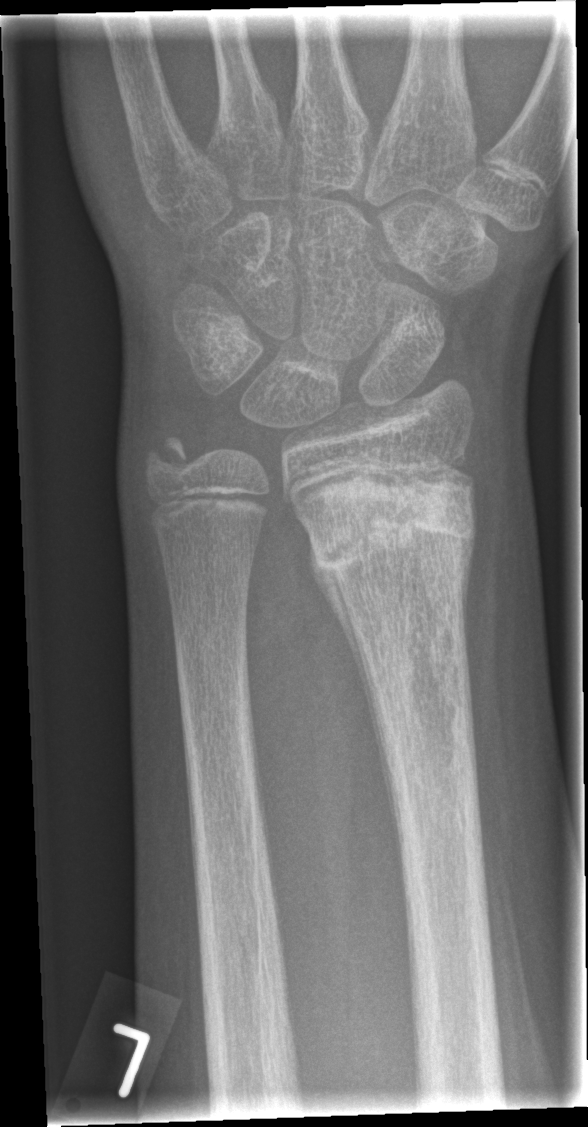 L plain radiograph of the wrist, AP, 12.3y M, image 84.7 mm wide.
Q: Locate any periosteal reaction.
A: Periosteal new bone — [x1=311, y1=545, x2=398, y2=838]
Q: What is the AO/OTA classification?
A: AO/OTA classification: 23r-M/3.1; 23u-E/7
Q: Fracture present?
A: Two Fx at [x1=307, y1=467, x2=480, y2=587]; [x1=136, y1=424, x2=200, y2=490]